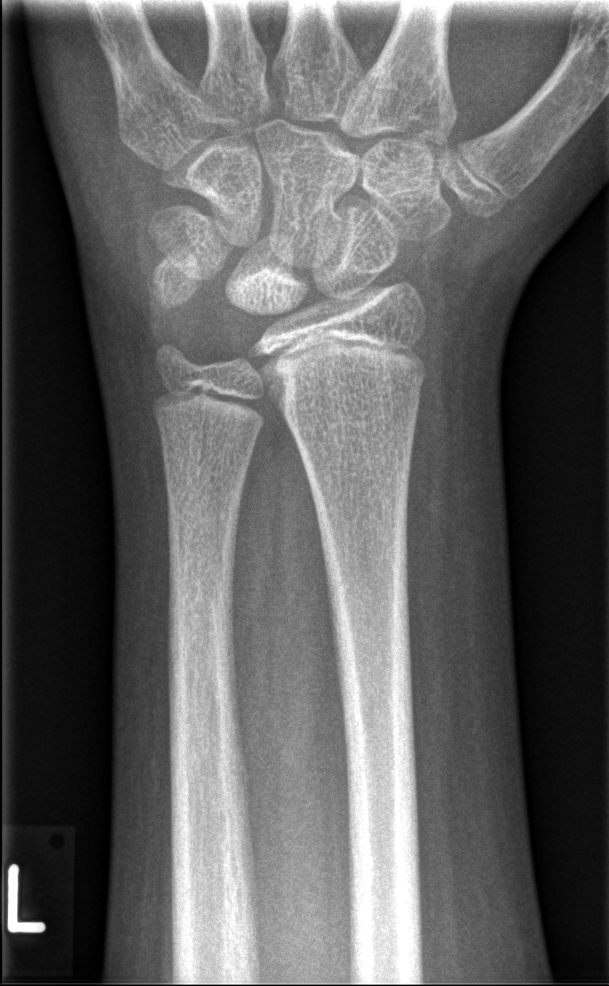

L wrist radiograph | posteroanterior projection | 87.7 mm image width:
fracture: none labeled